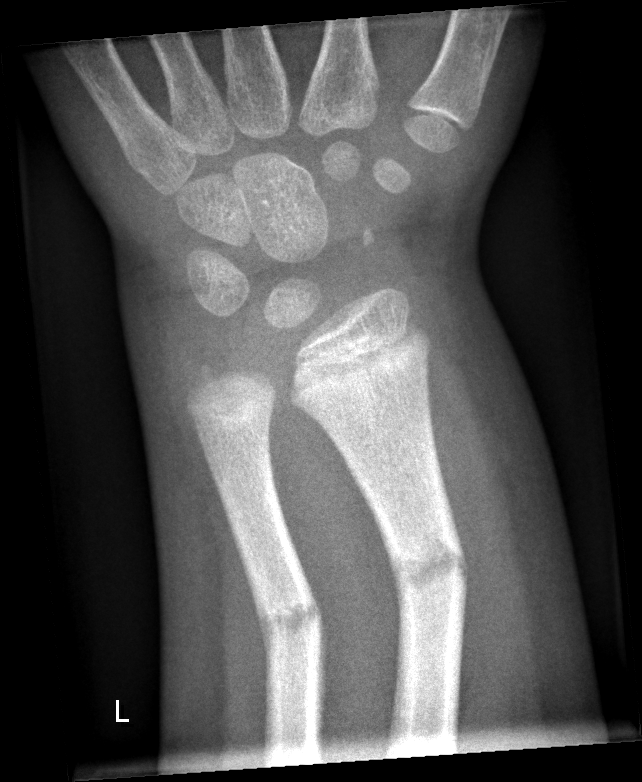

Frontal view, Lt wrist radiograph, 4.7-year-old female, presentation radiograph, 642x782:
AO/OTA classification: 22-D/5.1.
Bone fractures — [x1=387, y1=530, x2=470, y2=600], [x1=253, y1=597, x2=327, y2=649].